Lat view | left wrist XR | 11.7y M | acquired on Siemens | image 89.7 mm wide | 623 by 858 pixels. 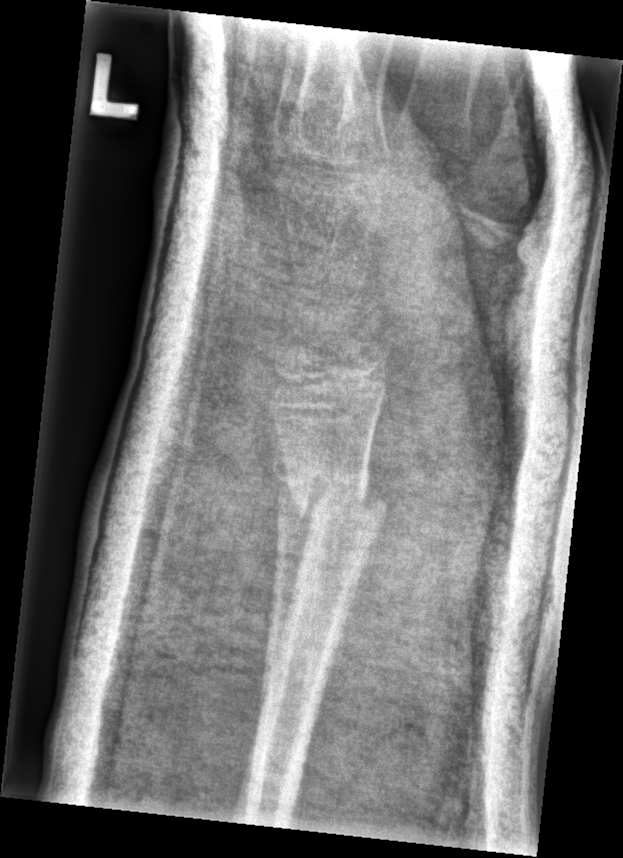

Fx identified at 266,446,394,559.
Periosteal new bone — 258,410,318,737.